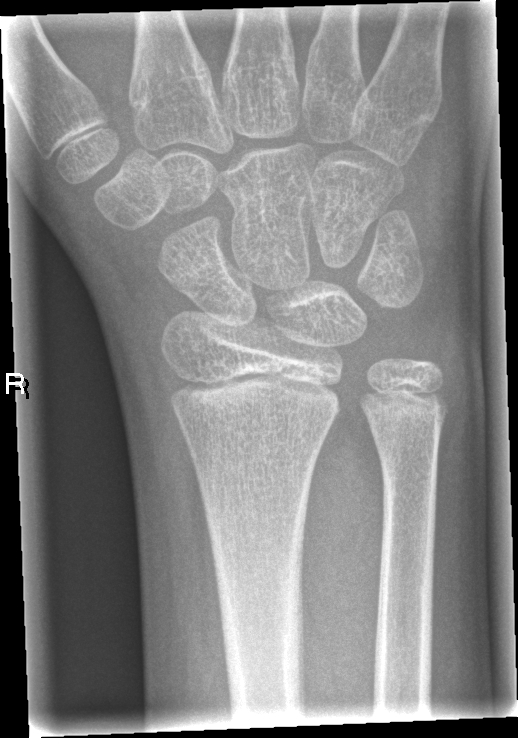
Right plain radiograph of the wrist | PA/AP view —
Fx = none labeled